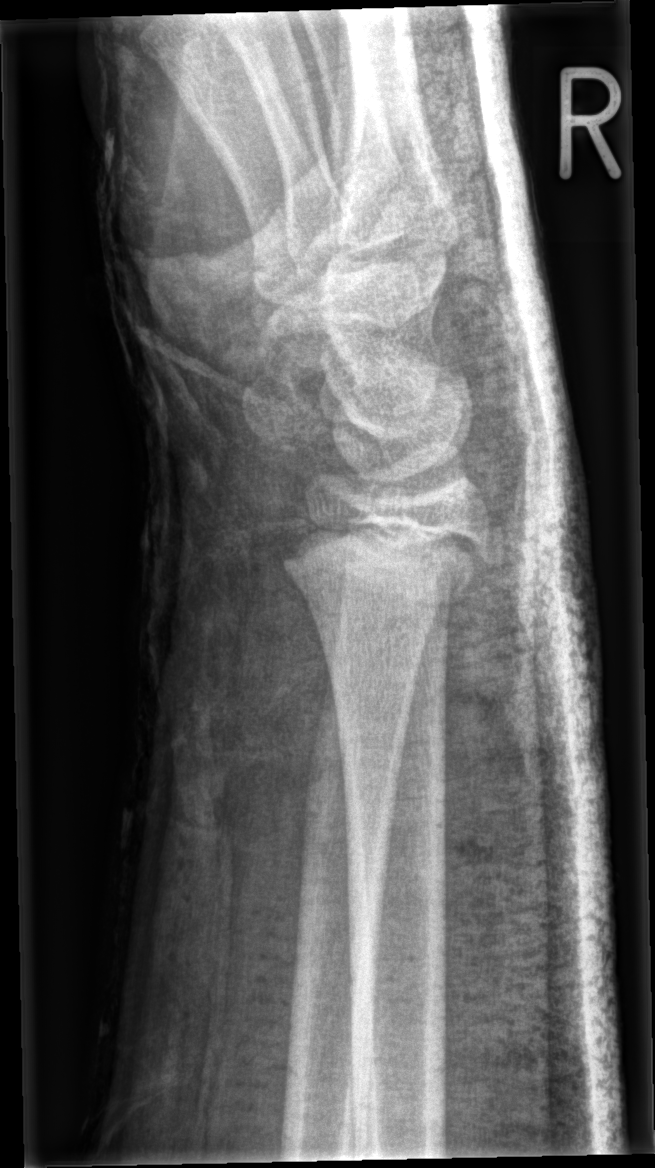
Lat view · Rt wrist radiograph · in cast · image width 94.3 mm
fracture: 1 @ (left=280, top=514, right=492, bottom=603)